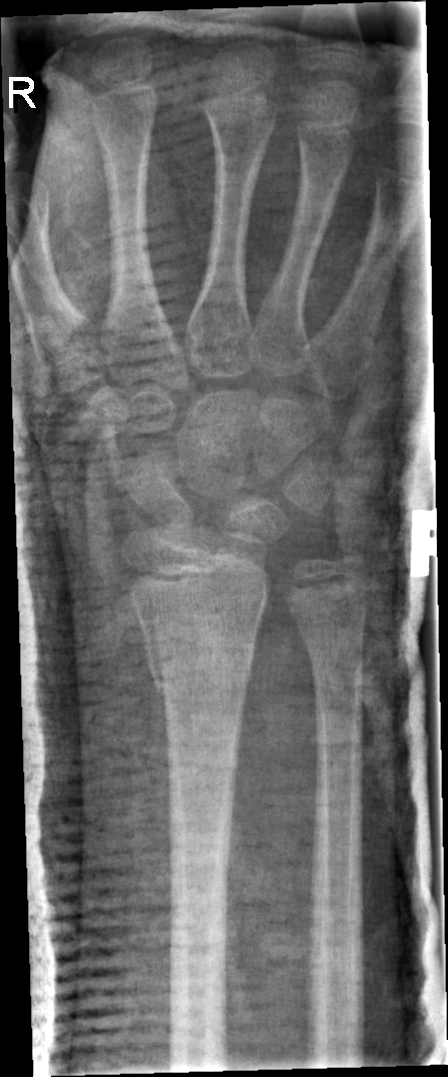
Rt wrist X-ray, PA/AP projection, female, 8.4 yo
* Fx: (left=136, top=614, right=257, bottom=704).
* Fracture classified AO/OTA 23r-M/2.1.